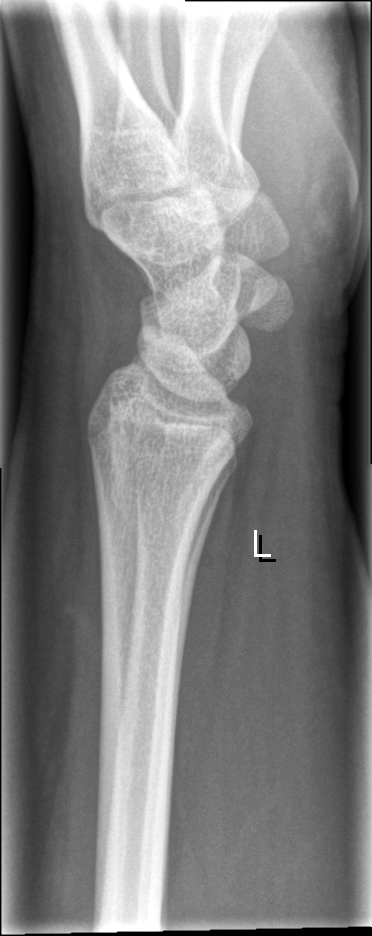 Lateral projection | Lt wrist plain film | 15.4y F | image 53.6 mm wide
FINDINGS — No fracture annotation.